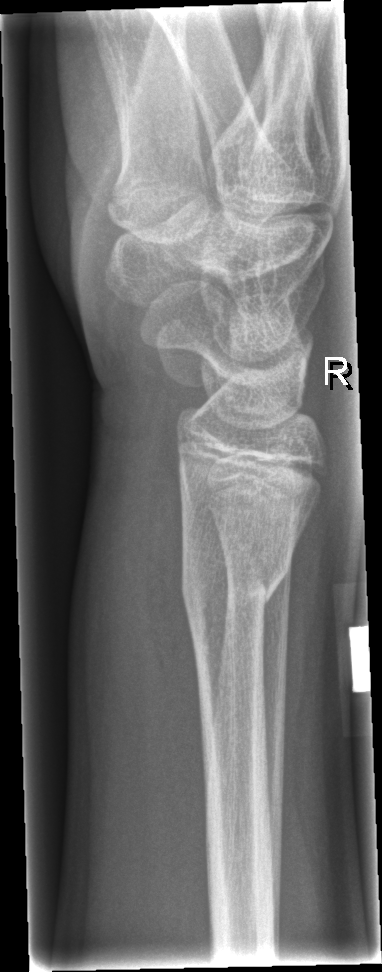
Right wrist radiograph; lateral; 14.9y M; initial study —
Bounding boxes in image-pixel xyxy. Fx identified at (179, 544, 295, 621). Pronator quadratus fat-pad sign identified at (144, 428, 205, 776). Fracture classified AO/OTA 23r-M/3.1; 23u-E/7.